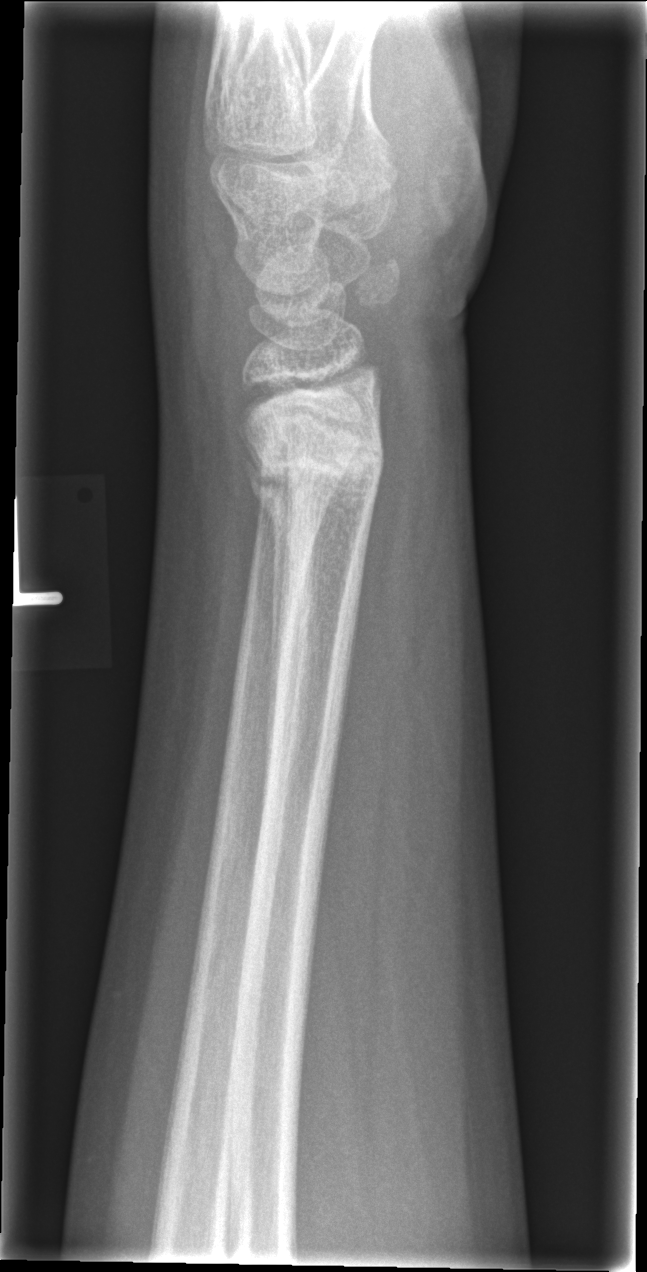
Lt wrist XR | lateral:
(boxes as x1,y1,x2,y2 (top-left / bottom-right, pixel units))
Q: Is there periosteal reaction?
A: Periosteal reaction identified at bbox(241, 435, 290, 768)
Q: Any fracture seen?
A: Fx: bbox(242, 400, 387, 523)
Q: AO code?
A: Fracture classified AO/OTA 23r-M/3.1